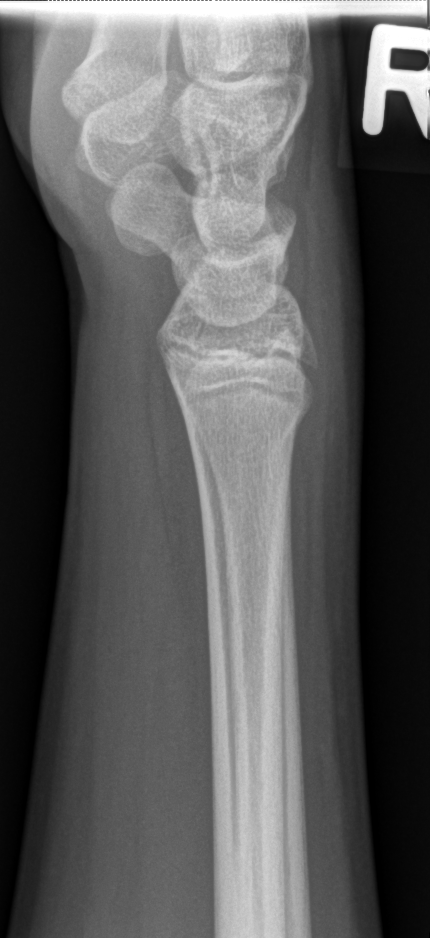 Rt plain radiograph of the wrist, lateral projection.
* Boxes as x1,y1,x2,y2 (top-left / bottom-right, pixel units).
* AO/OTA classification: 23r-M/2.1.
* One fracture at [x1=185, y1=400, x2=315, y2=471].